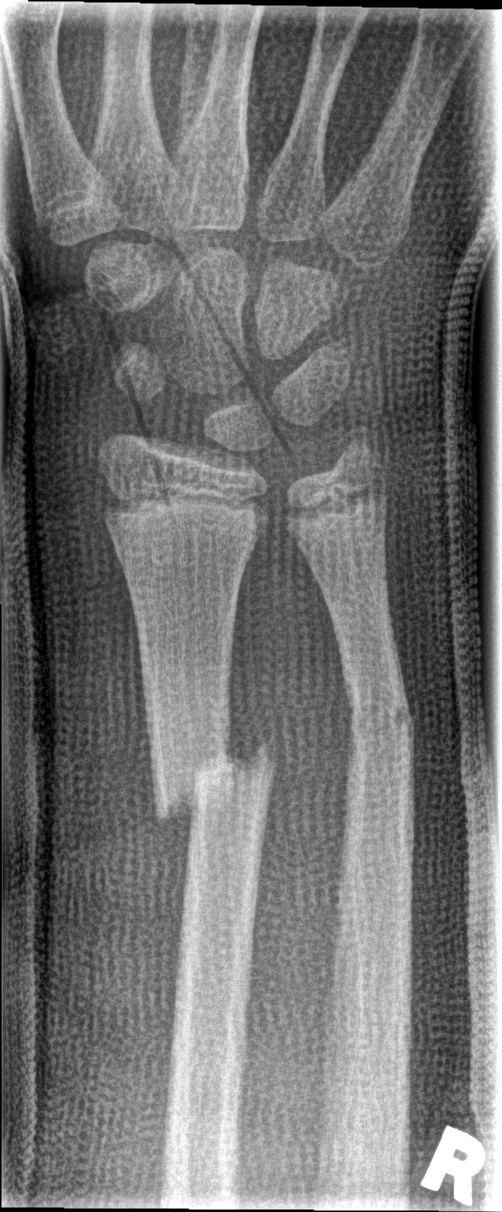

Right plain radiograph of the wrist; PA/AP projection; in cast; 72.3 mm image width; 502 x 1212 px:
Fracture: bbox(149, 739, 281, 827); bbox(342, 678, 419, 754); bbox(326, 421, 388, 477).